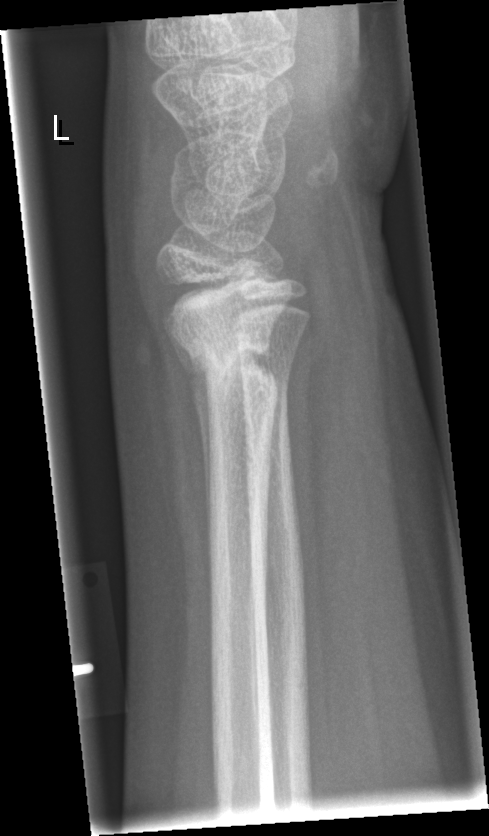 Lat projection; L pediatric wrist radiograph; follow-up study.
Fracture classified AO/OTA 23r-M/3.1; 23u-E/7. Bone fracture: 176,323,286,422. One periosteal new bone at 161,320,211,563.